Lt wrist XR | lat | male, 15.5 yo | follow-up
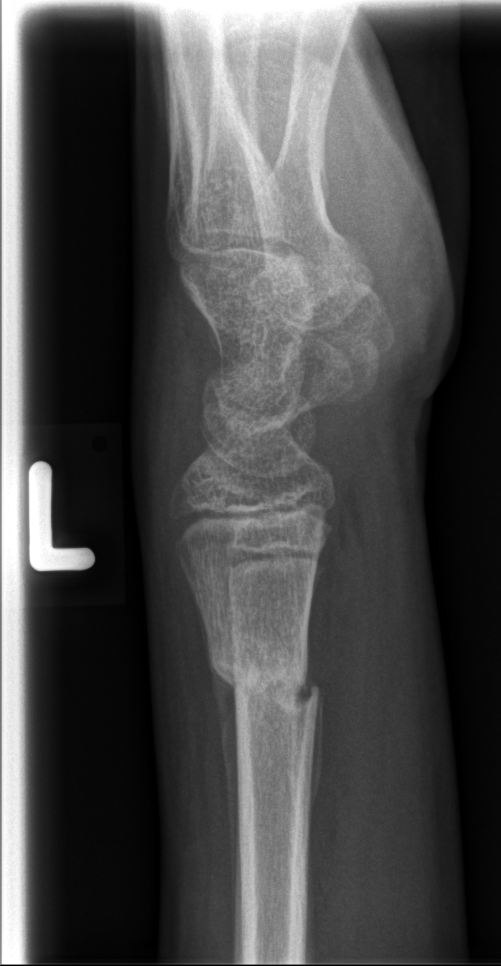

FINDINGS — Bone fracture: [207, 639, 323, 723]. Fracture classified AO/OTA 23r-M/3.1; 23u-E/7. Reduced bone mineral density. Periosteal thickening identified at [208, 658, 239, 930], [301, 672, 325, 840].